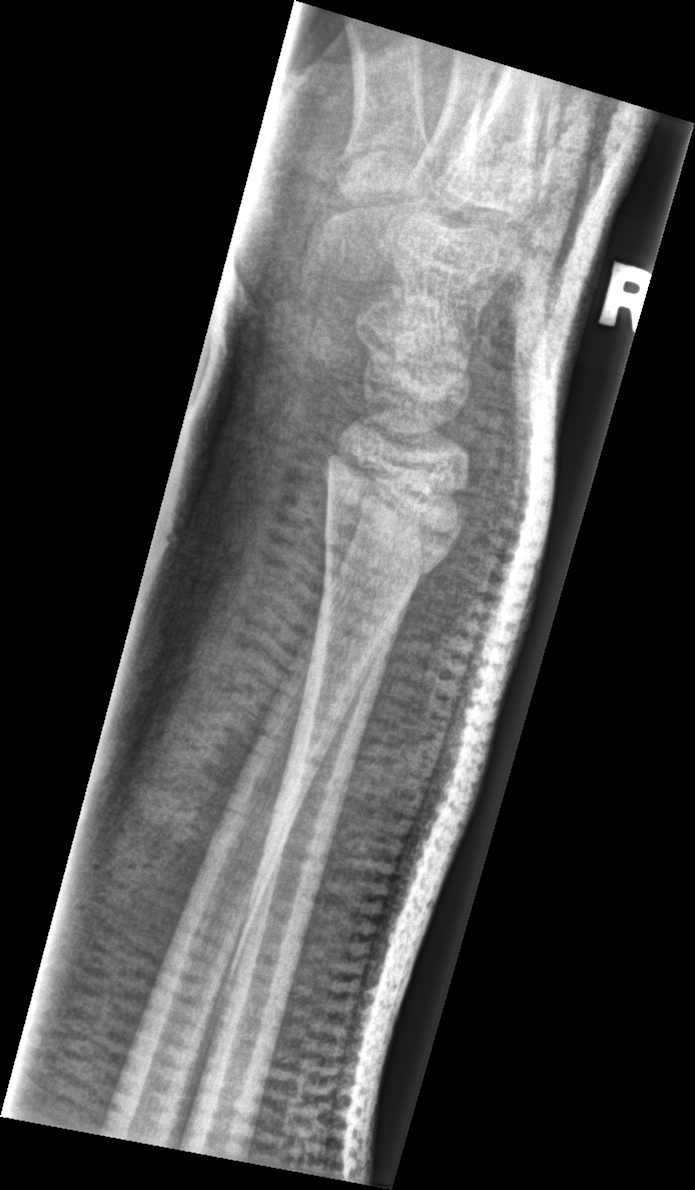 Lat view | Rt wrist plain film | follow-up | cast in situ | 100.1 mm image width | 695 by 1190 pixels —
AO code: 23r-M/3.1
Fracture: [x1=321, y1=488, x2=464, y2=586]